Left wrist X-ray · AP view · pediatric patient (male, age 9.5) · Siemens · 80.6 mm image width · image size 560x706: 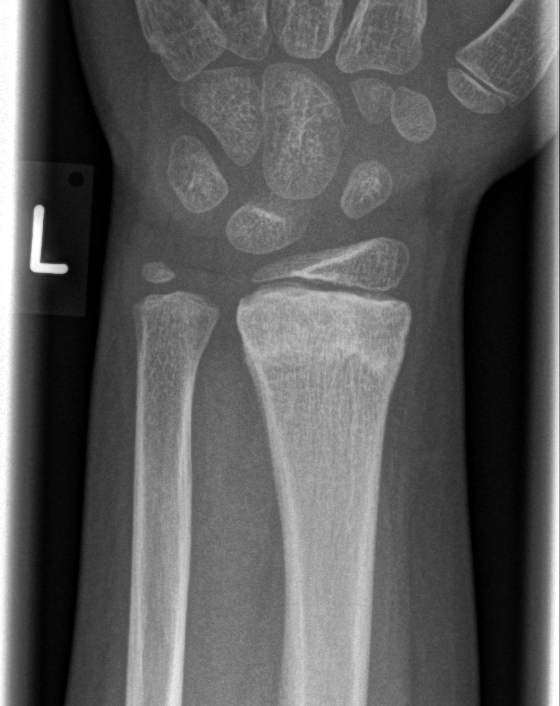 Pixel coordinates, top-left origin, xyxy.
Fx identified at 234,304,408,392.
Fracture classified AO/OTA 23r-M/3.1.
Reduced bone mineral density.
One periosteal reaction at 241,335,270,460.